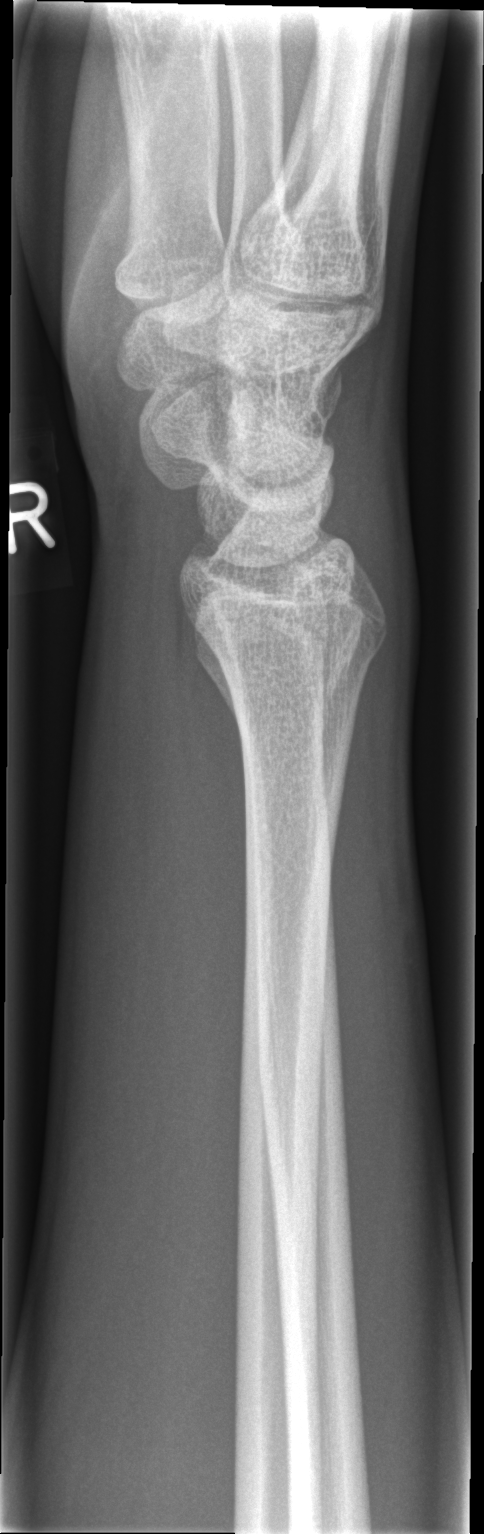 Lat; R wrist XR; presentation radiograph
AO classification: 23r-M/2.1
bone fracture: [x1=213, y1=622, x2=391, y2=697]